Rt wrist XR, lat view, age 12.8 y, male, index exam, 56.2 mm image width
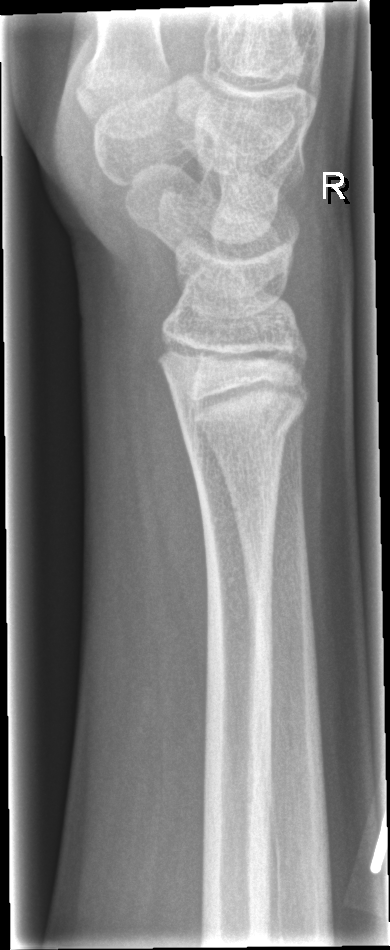 FINDINGS — (boxes as x1,y1,x2,y2 (top-left / bottom-right, pixel units)) Fracture: [171, 369, 314, 454]. AO code 23r-M/2.1.